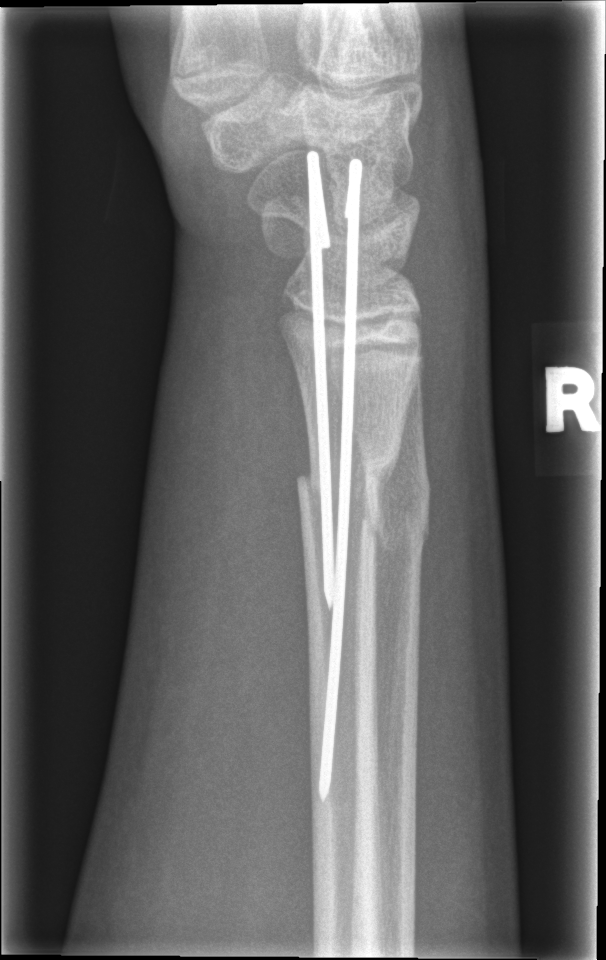
Right wrist radiograph; lat view; girl, 11.2 yo; follow-up; 87.3 mm image width
(pixel coordinates, top-left origin, xyxy)
Q: Is there any metallic hardware?
A: Metallic implant — 303 145 368 803
Q: Fracture present?
A: Two bone fractures at 292 458 404 548
  357 474 433 559